Right wrist XR | lat view | follow-up | 481 by 854 pixels.
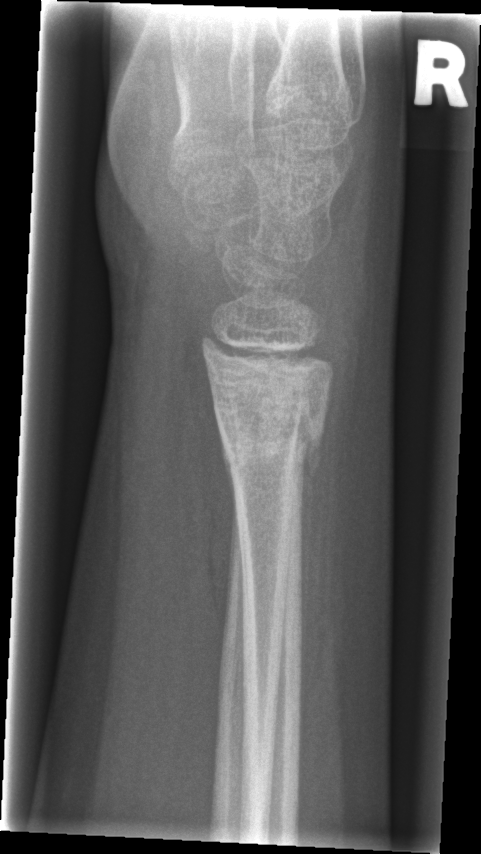

osteopenia: present
Fx: 1 @ [x1=202, y1=370, x2=340, y2=493]
AO/OTA: 23r-M/3.1